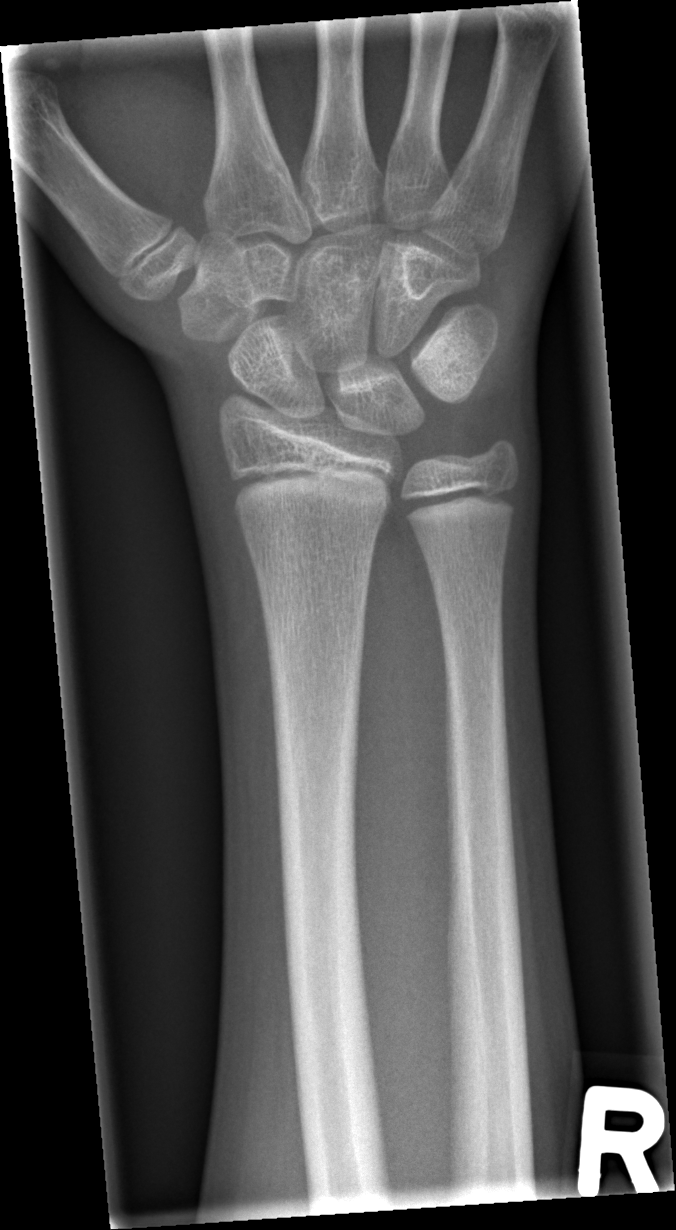

Right pediatric wrist radiograph, PA view, index exam:
No fracture bounding box.